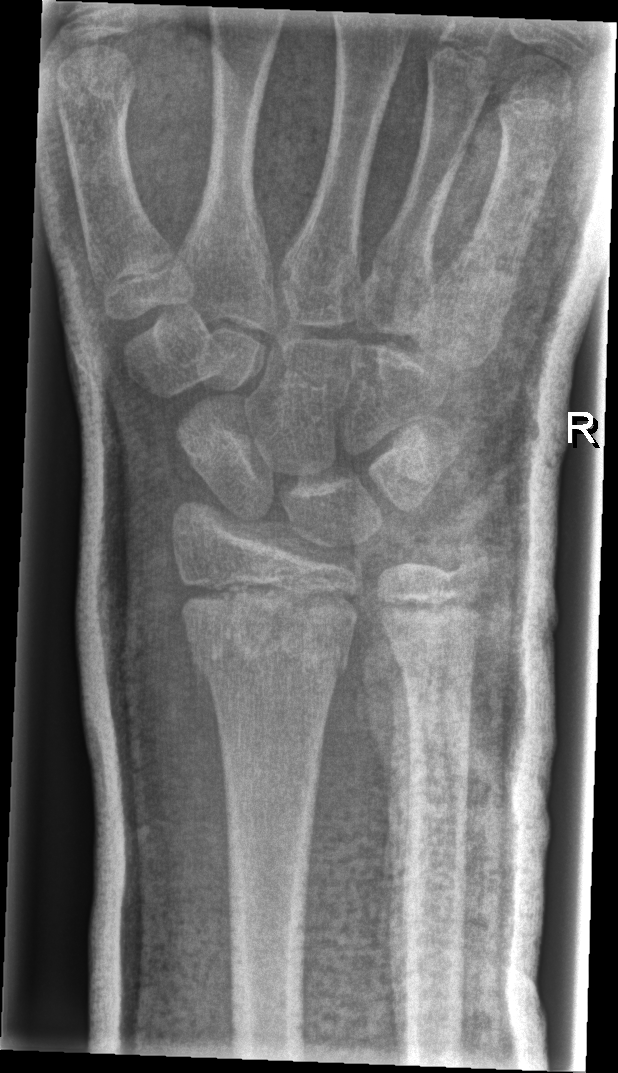
Right wrist XR | PA/AP projection | pediatric patient (female, age 11.3) | cast in situ | detector: Siemens:
- Fractures — 180,593,361,692
  441,528,497,590.
- AO/OTA classification: 23r-M/3.1; 23u/E/7.